PA view, right wrist plain radiograph of the wrist, 14.9-year-old girl — 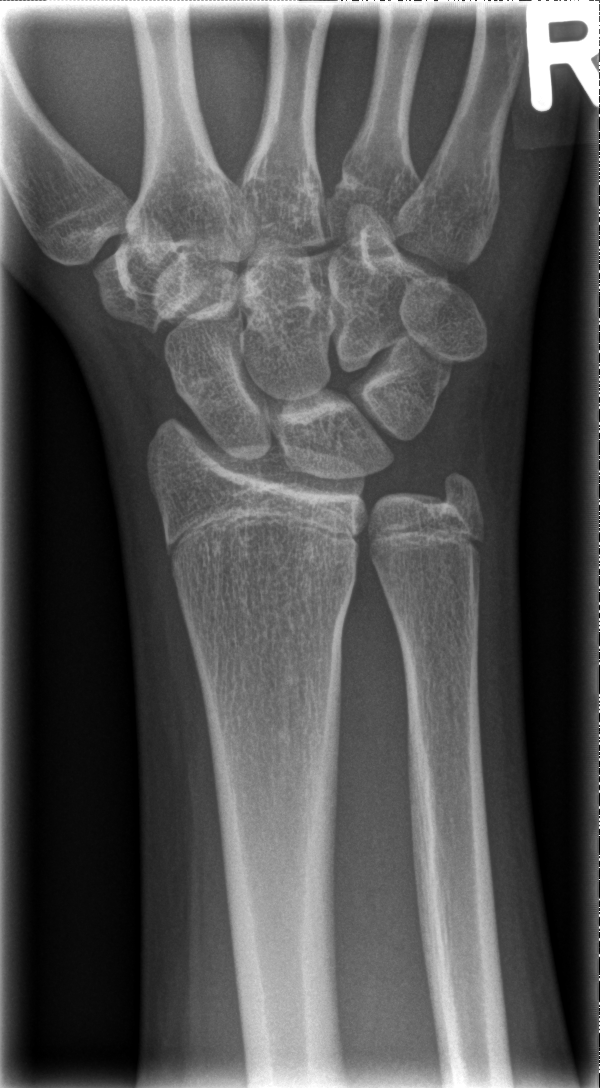 fracture: none labeled